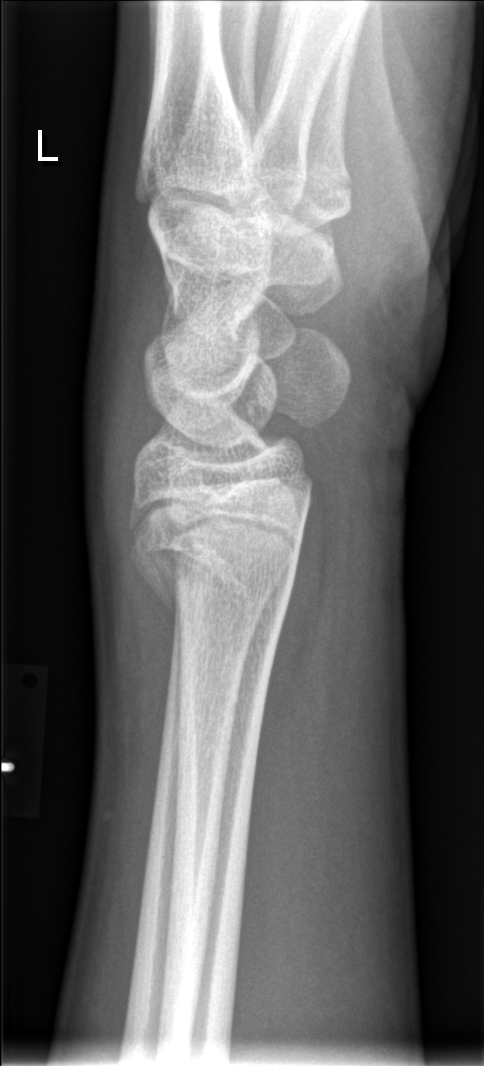
Lat; Lt wrist plain film; pediatric patient (boy, age 15.5):
(boxes as x1,y1,x2,y2 (top-left / bottom-right, pixel units))
Bone fracture = [128, 516, 291, 621]